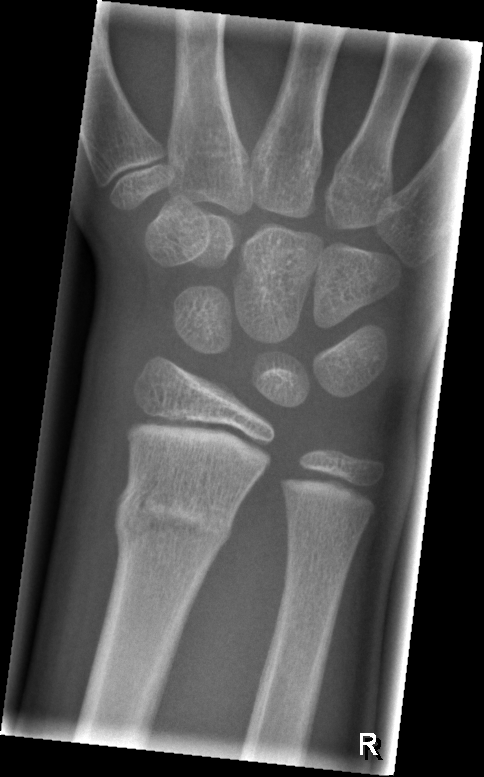
Right wrist plain film, frontal projection, 8.8-year-old girl —
• One Fx at (109, 472, 236, 555).
• Fracture classified AO/OTA 23r-M/2.1.